Right wrist radiograph | lat projection | initial study | Siemens | image width 60.9 mm:
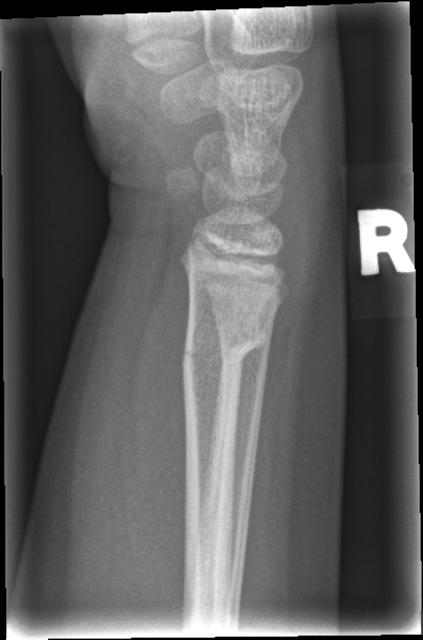 • AO/OTA classification: 23r-M/3.1; 23u-M/2.1.
• One fracture at 179 321 271 372.
• Positive pronator fat-pad sign: 122 245 188 584.